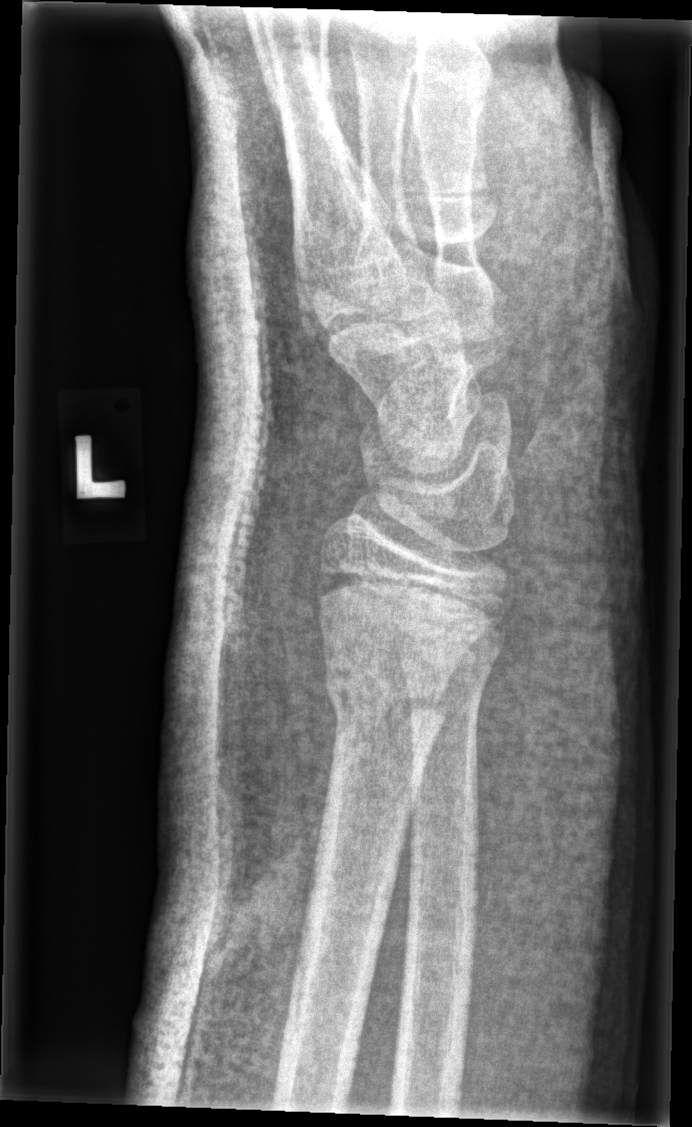

Lateral, L wrist radiograph, age 13.5 y, male, imaged through cast.
(pixel coordinates, top-left origin, xyxy)
Bone fracture = 1 @ [317, 651, 446, 765]